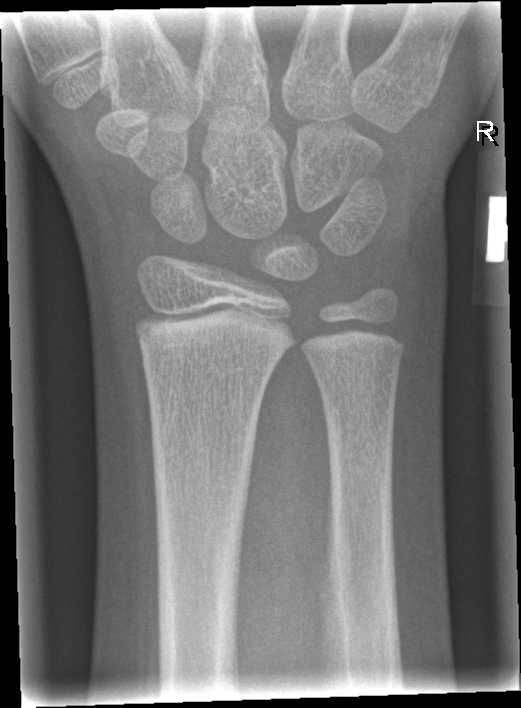 Posteroanterior view · right wrist X-ray · 75.0 mm image width
Findings: No fracture bounding box.